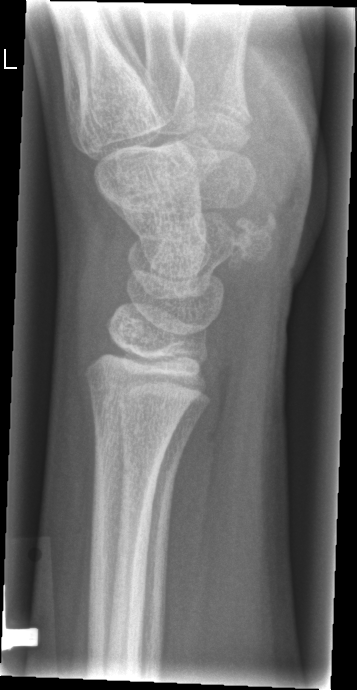 Lateral view, Lt plain radiograph of the wrist.
  fracture: none labeled